Left plain radiograph of the wrist; lat projection; pediatric patient (female, age 6.7)
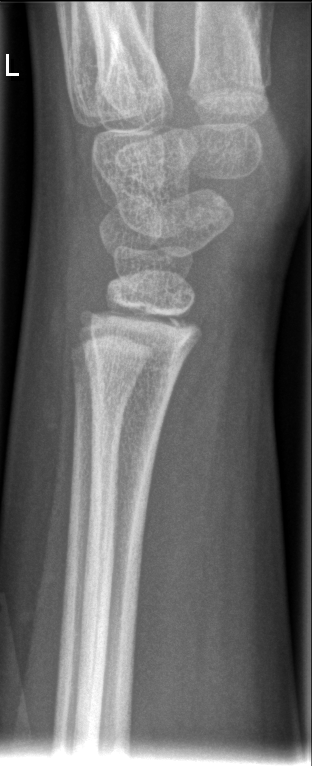

No fracture annotation.